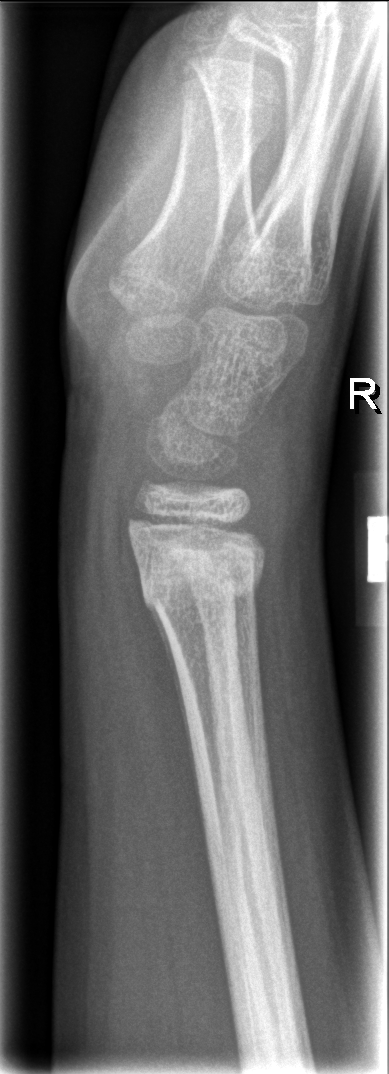 Lateral view, R wrist XR, pediatric patient (male, age 12.7), image size 389x1074 —
(bounding boxes in image-pixel xyxy)
periosteal new bone = 1 @ [143, 598, 198, 789]
osteopenia = present
Fx = 1 @ [135, 549, 266, 624]